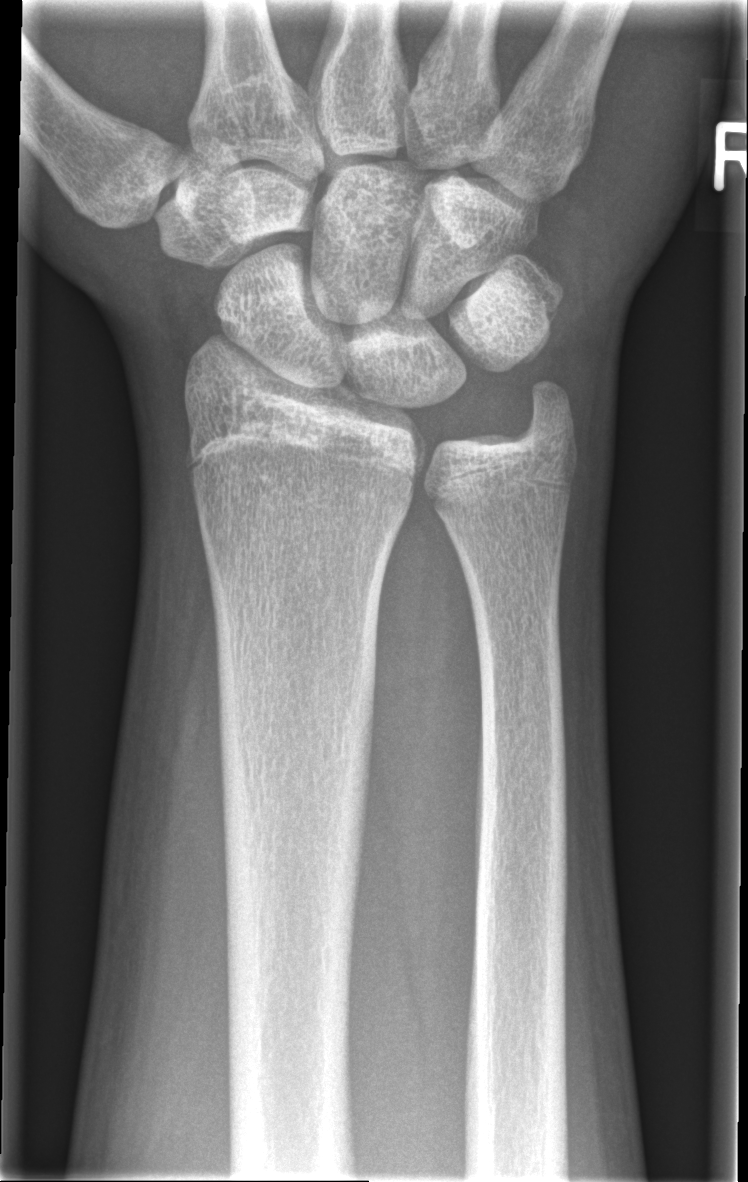
Frontal | right pediatric wrist radiograph | 748 x 1182 px.
Fracture = none labeled